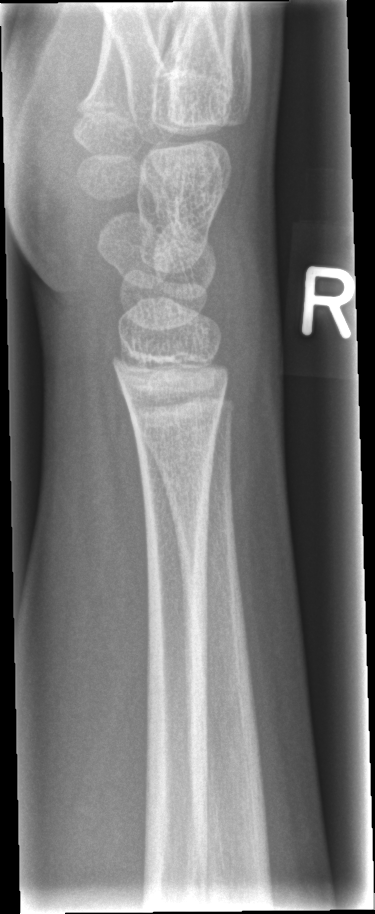

R wrist radiograph · lateral · 9.3-year-old male
Q: Is there a fracture?
A: No fracture labeled